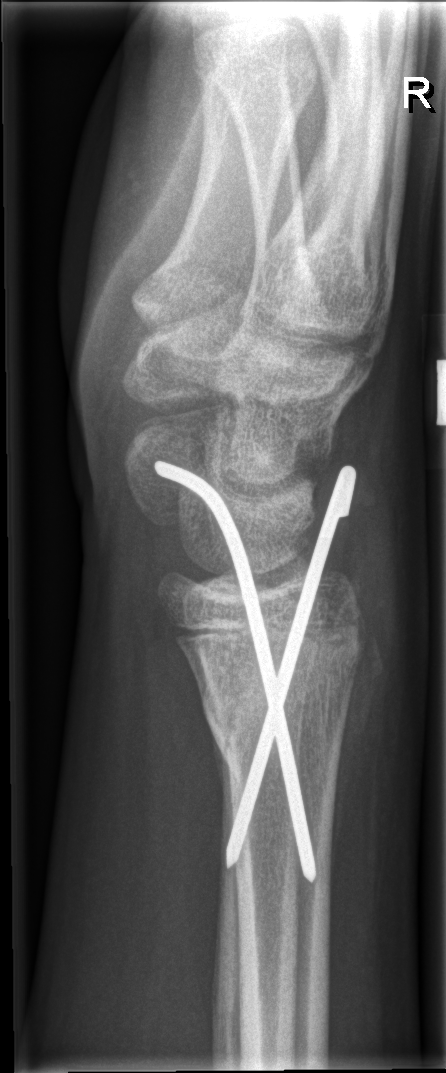
Right plain radiograph of the wrist; lateral projection; boy, 15.5 yo —
(coordinates are [x1, y1, x2, y2] in image pixels)
AO classification = 23r-M/3.1; 23u-E/7
metallic hardware = 1 @ <143,453>-<365,888>
periosteal new bone = <328,612>-<386,894>
fracture = 1 @ <177,624>-<369,800>